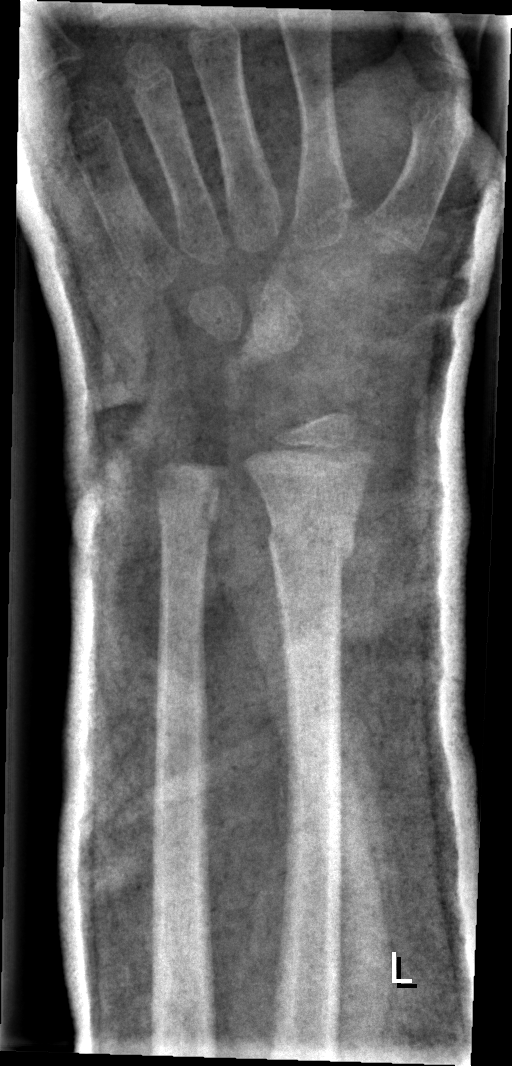

Frontal view · left pediatric wrist radiograph · boy, 3.8 yo · cast present · image width 73.7 mm · 512x1066 —
AO/OTA: 23r-M/3.1
Bone fracture: (left=265, top=512, right=357, bottom=570)